AP view; right pediatric wrist radiograph; girl, 11.5 yo. 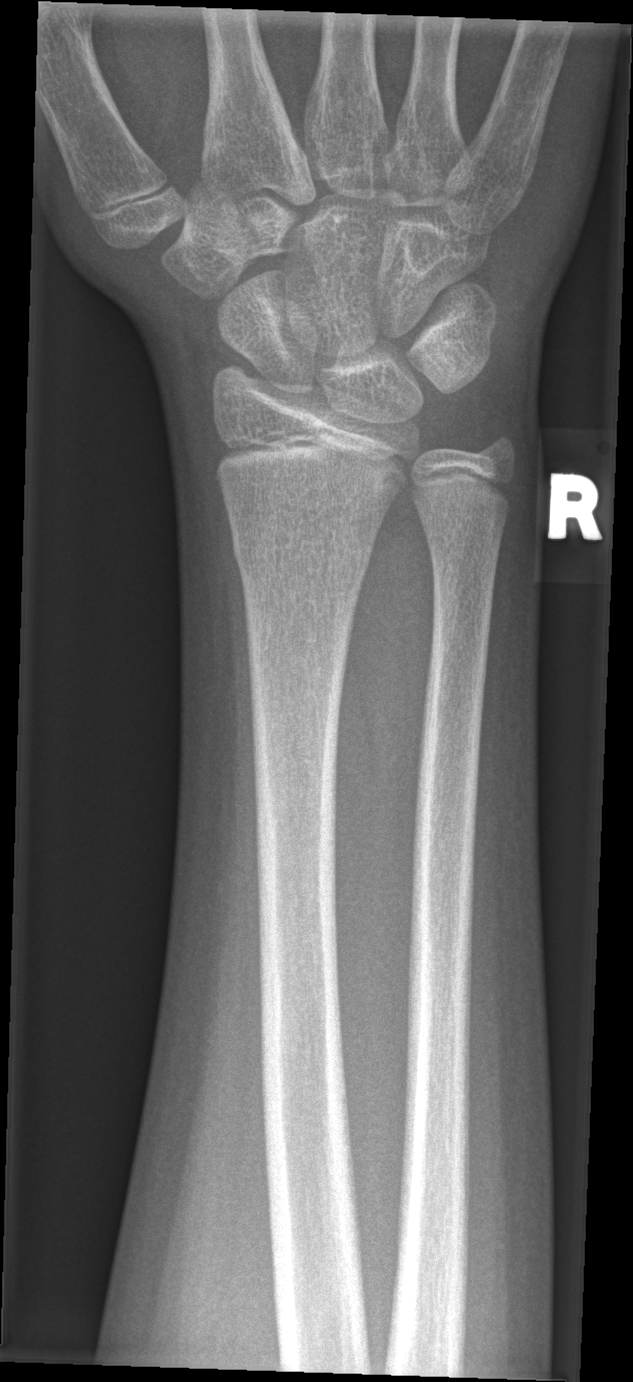 One bone fracture at 225 525 378 586.